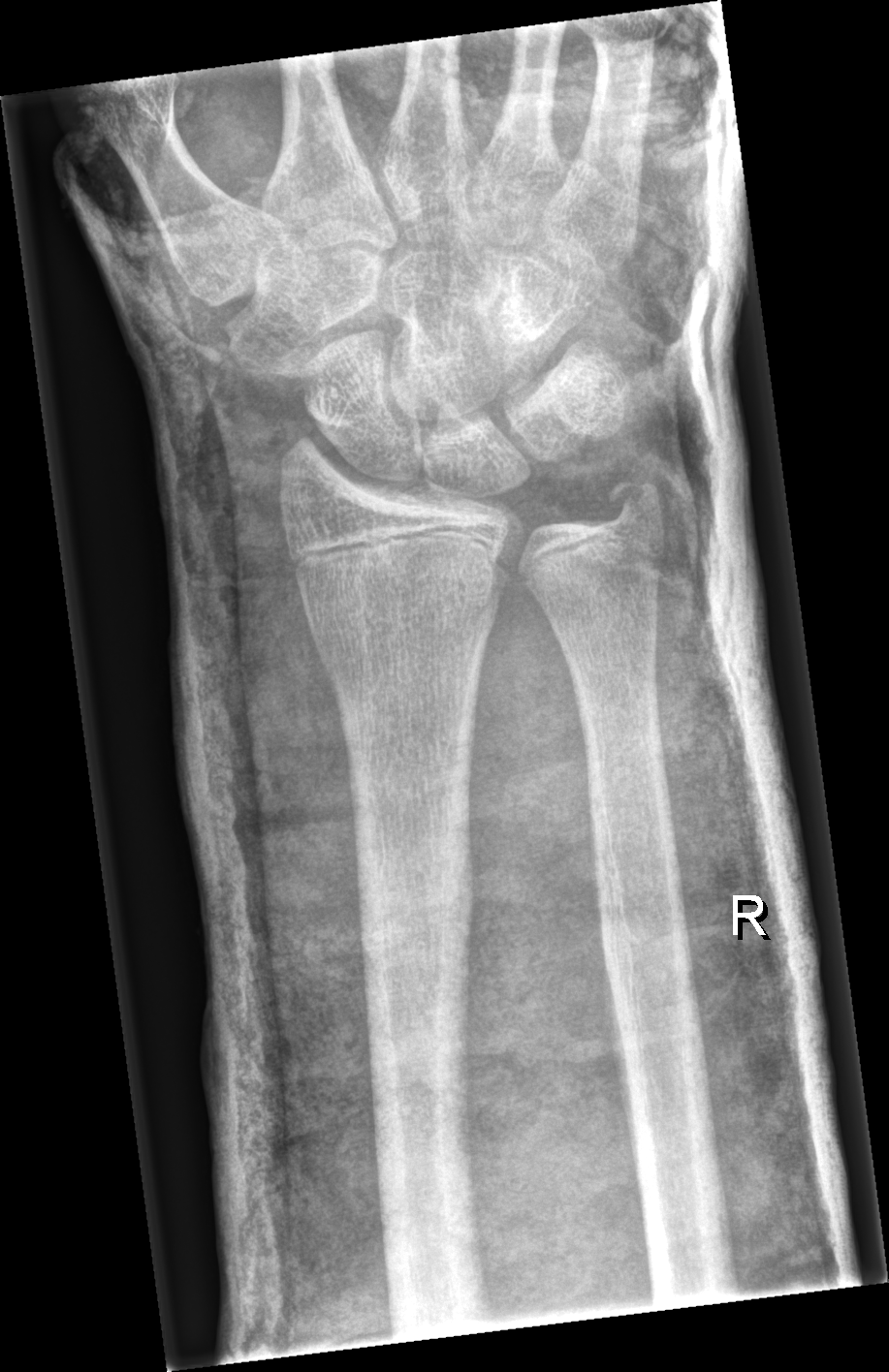

AP projection, right wrist radiograph, follow-up:
Pixel coordinates, top-left origin, xyxy. Fracture: [x1=598, y1=466, x2=669, y2=539].